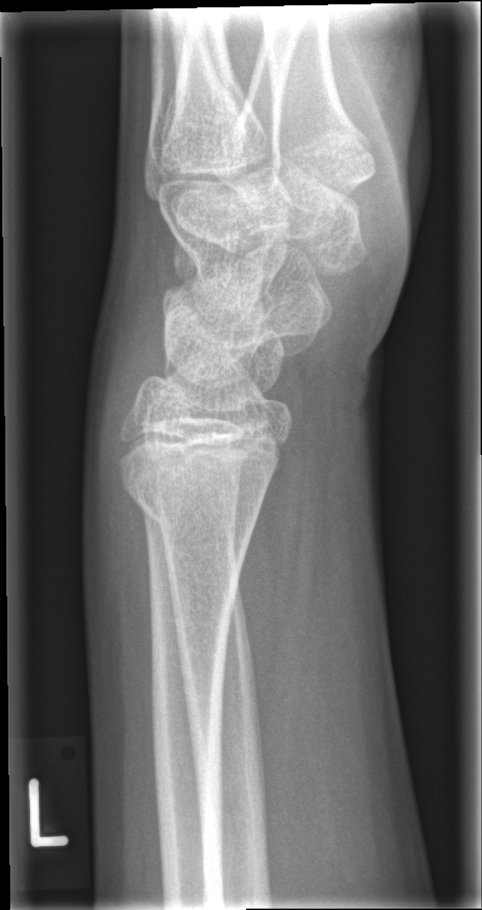
Lat projection; Lt pediatric wrist radiograph; 11.6-year-old girl; acquired on Siemens; 482x910:
AO/OTA: 23r-M/2.1
Fx: 1 @ [120, 463, 272, 549]